Lateral, right wrist plain film, detector: Siemens.
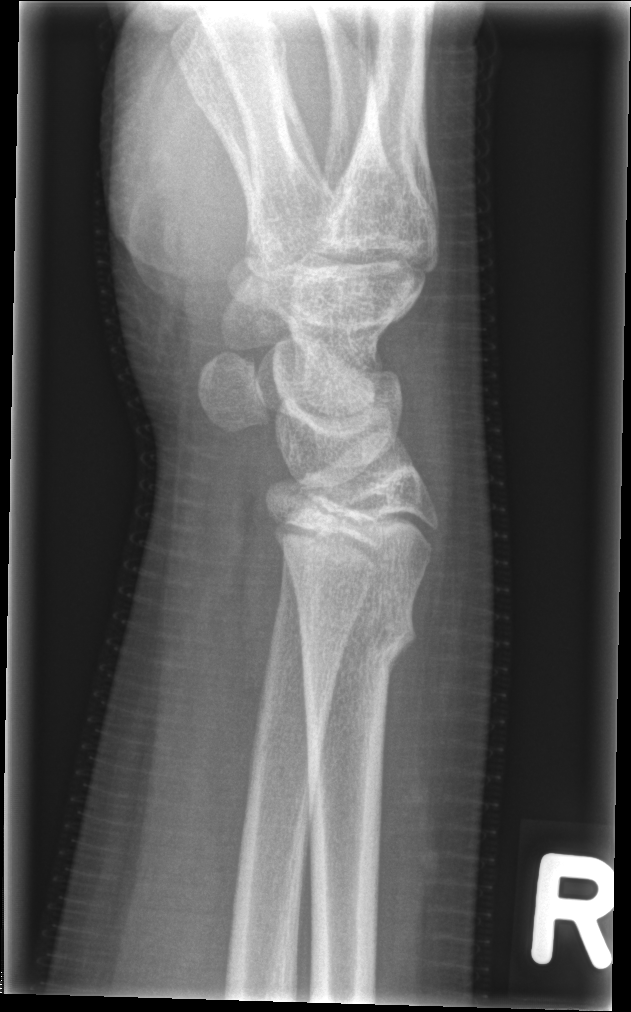
AO classification: 23r-M/2.1; 23u-E/7
Bone fracture: (295, 603, 421, 674)